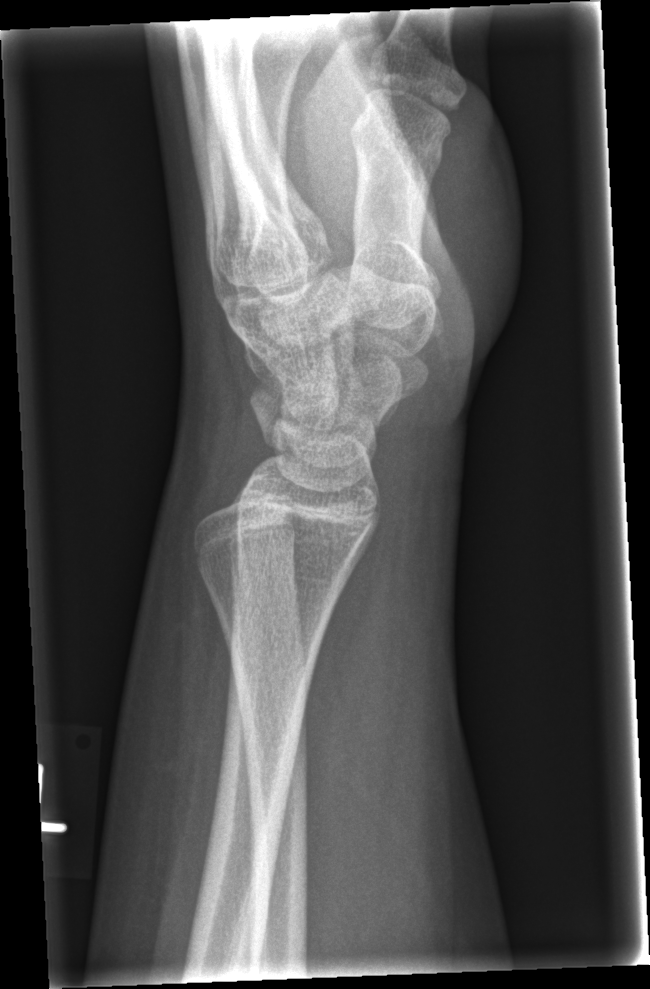

Lateral projection; L wrist XR; 14.3y F; image 93.6 mm wide; 650 by 989 pixels:
Fracture: none labeled